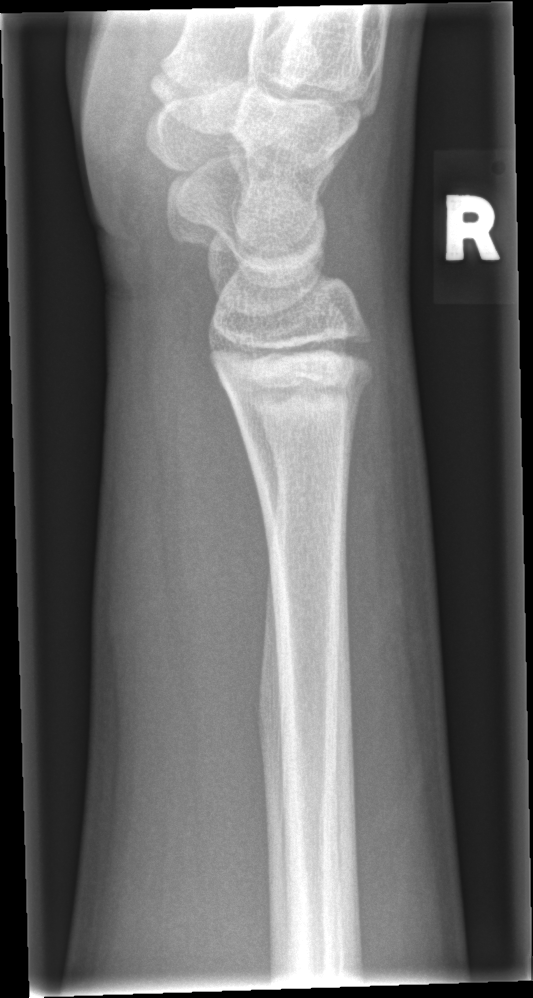
Lat view, Rt pediatric wrist radiograph, index exam, detector: Siemens:
Pronator sign = [x1=181, y1=319, x2=273, y2=651]
AO code = 23r-M/2.1
Fracture = [x1=226, y1=358, x2=379, y2=423]